R wrist plain film · PA view · age 13.9 y, boy —

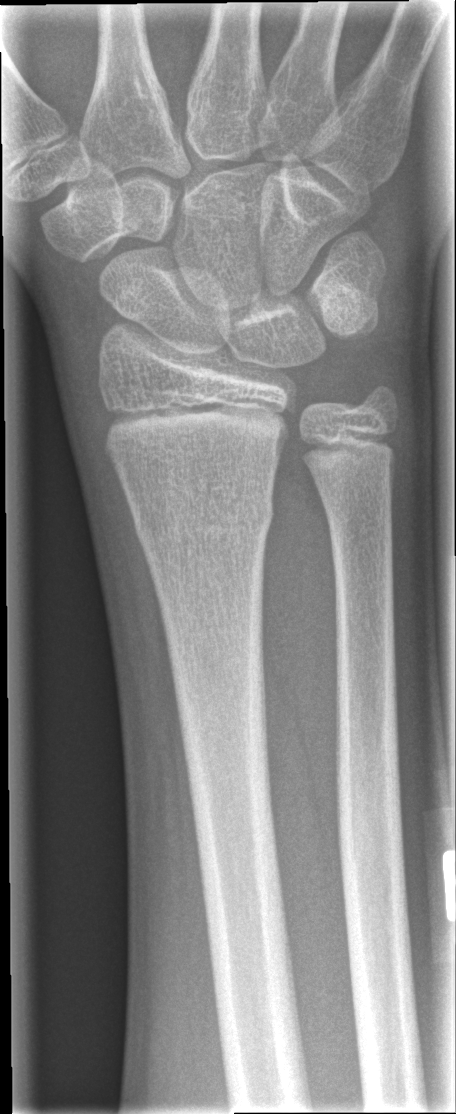
Fracture classified AO/OTA 23r-M/2.1.
Fracture: 128 477 277 557.